PA/AP projection · left wrist XR · boy, 13.1 yo · subsequent exam · 502x838. 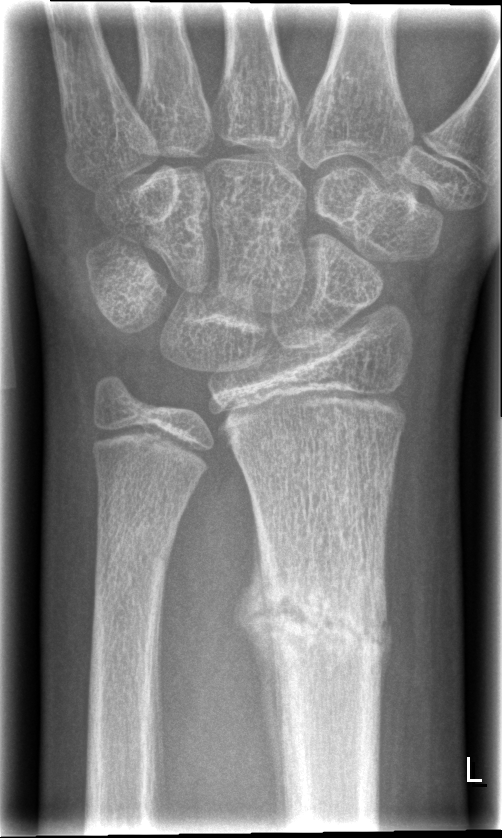 (coordinates are [x1, y1, x2, y2] in image pixels)
Periosteal thickening: 1 @ (left=234, top=503, right=289, bottom=830)
Fracture: (left=257, top=569, right=392, bottom=674); (left=93, top=525, right=175, bottom=588)
Osteopenia: present
AO/OTA: 23r-M/3.1; 23u-M/2.1